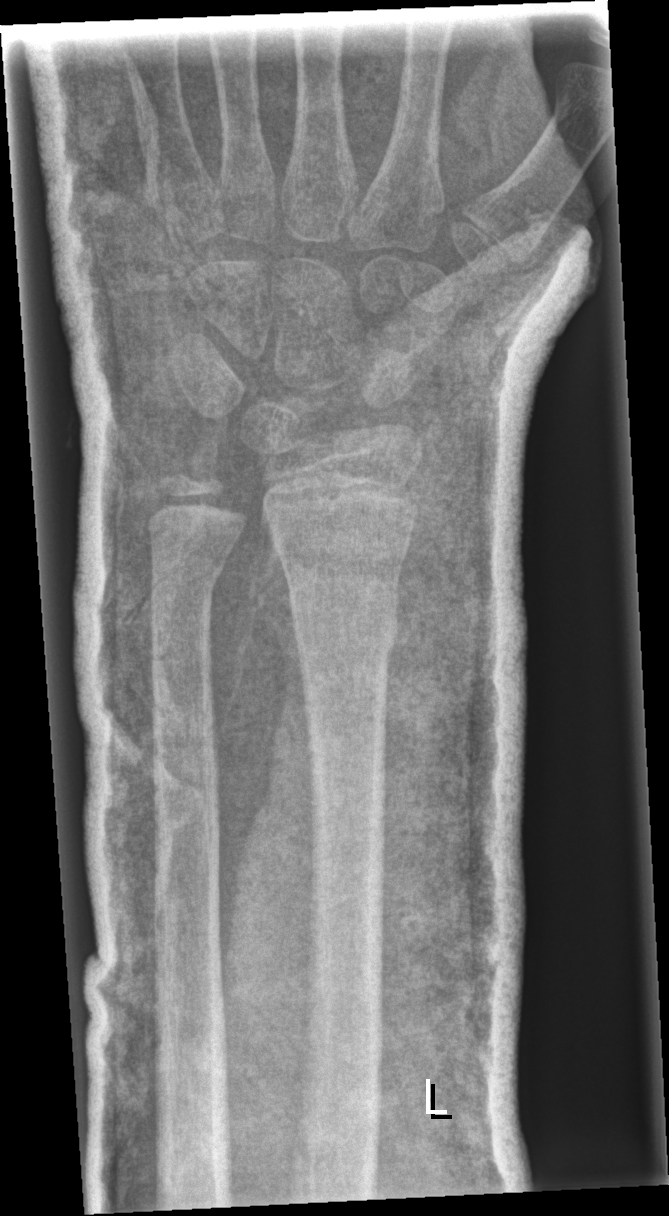
Lt wrist XR; PA/AP view; age 9.1 y, boy; follow-up; in cast:
• AO code 23-M/2.1.
• Fractures — [285, 574, 402, 660] [145, 546, 229, 607].